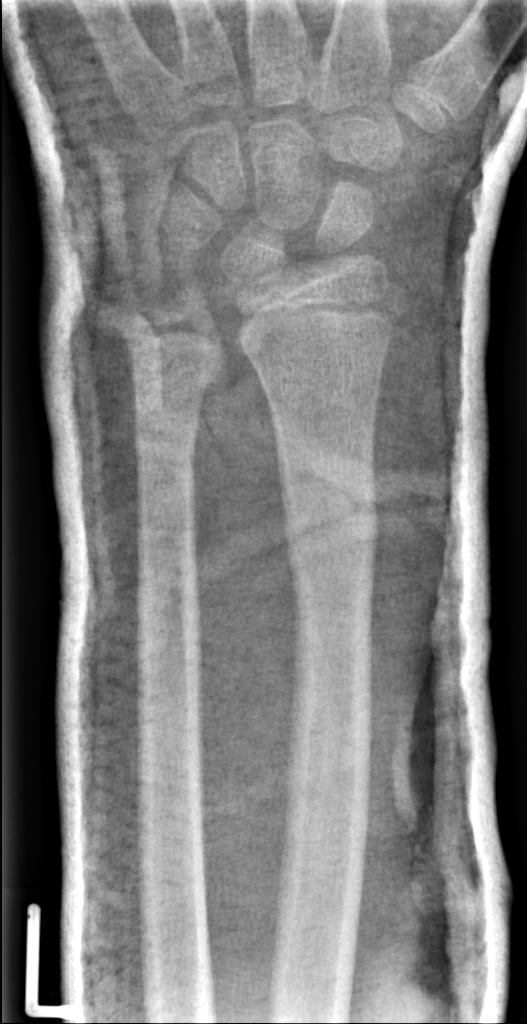

Left wrist XR · PA/AP · pediatric patient (girl, age 7.4)
FINDINGS: Bone fracture identified at <278,462>-<383,601>.